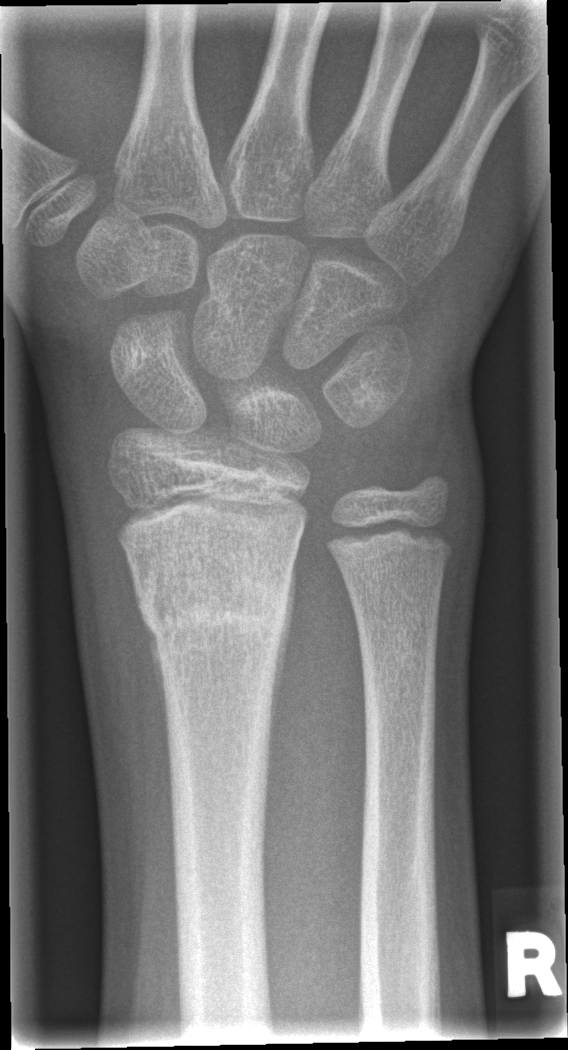 Rt wrist radiograph | PA/AP view | subsequent exam.
{"osteopenia": "present", "fracture": "<127,584>-<301,655>", "ao": "23r-M/3.1"}